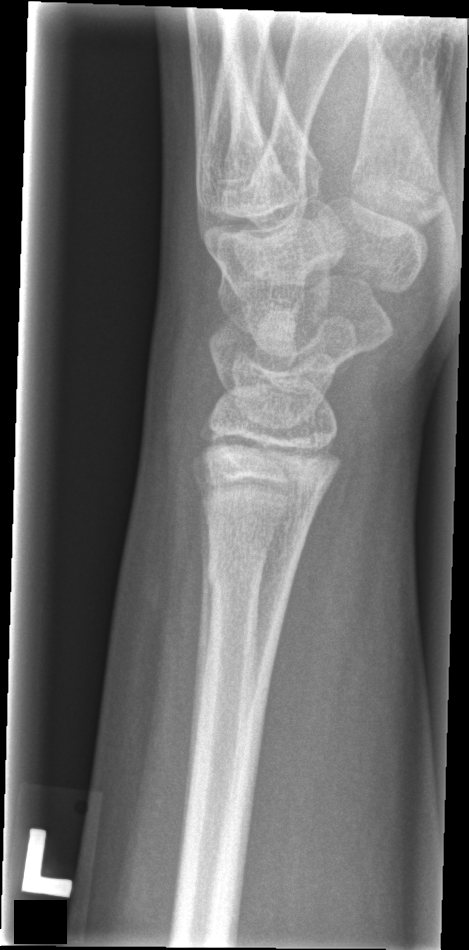 Left wrist plain film · lat view · detector: Siemens · image width 67.5 mm.
fracture = 1 @ bbox(204, 543, 300, 600)